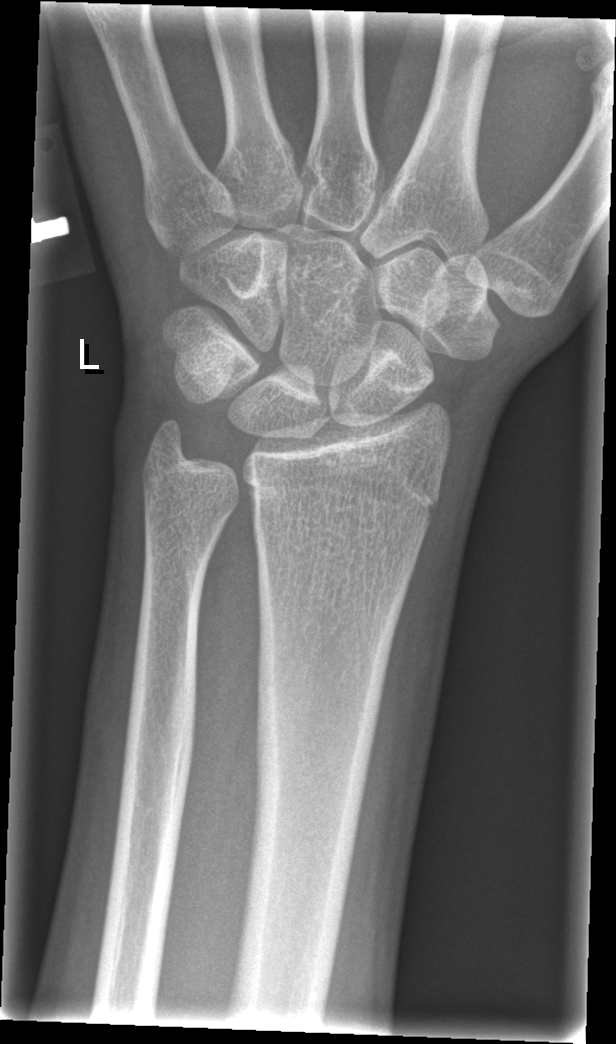

PA/AP view | left wrist radiograph | 14.6-year-old female —
FINDINGS: Fx: none.